Lat, right wrist radiograph, pediatric patient (girl, age 7.7).
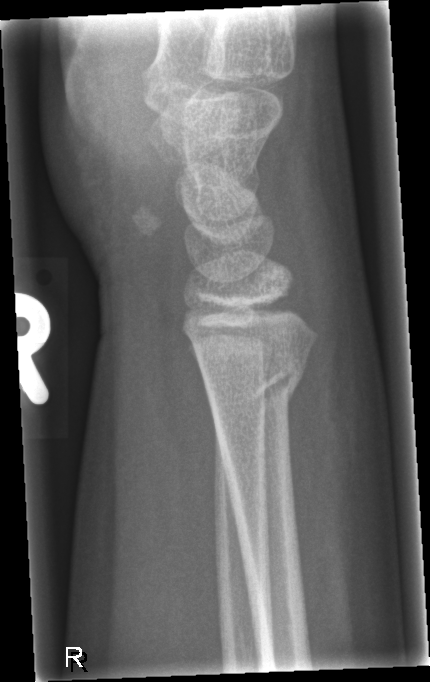 FINDINGS — (bounding boxes in image-pixel xyxy) Fracture: 201 358 307 415. AO/OTA classification: 23r-M/2.1.